Right wrist radiograph; lat view; 7.3y M; cast in situ:

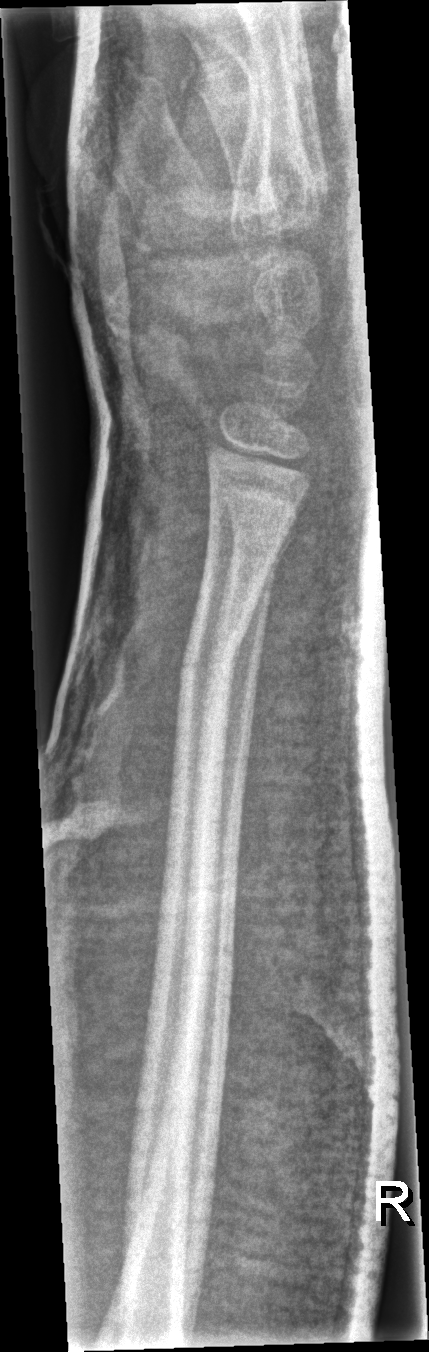 Fracture — 174,639,241,695.